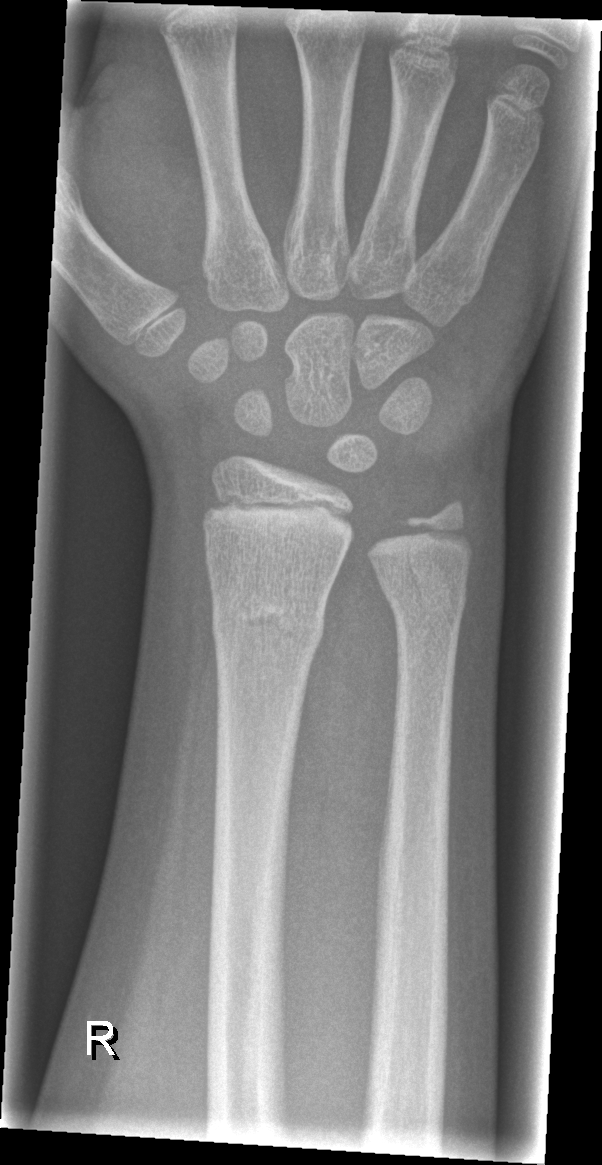

PA view | Rt wrist plain film
• Fracture classified AO/OTA 23r-M/3.1; 23u-M/2.1.
• Two Fx at <208,583>-<329,662> <368,533>-<470,626>.